Rt wrist X-ray; posteroanterior.
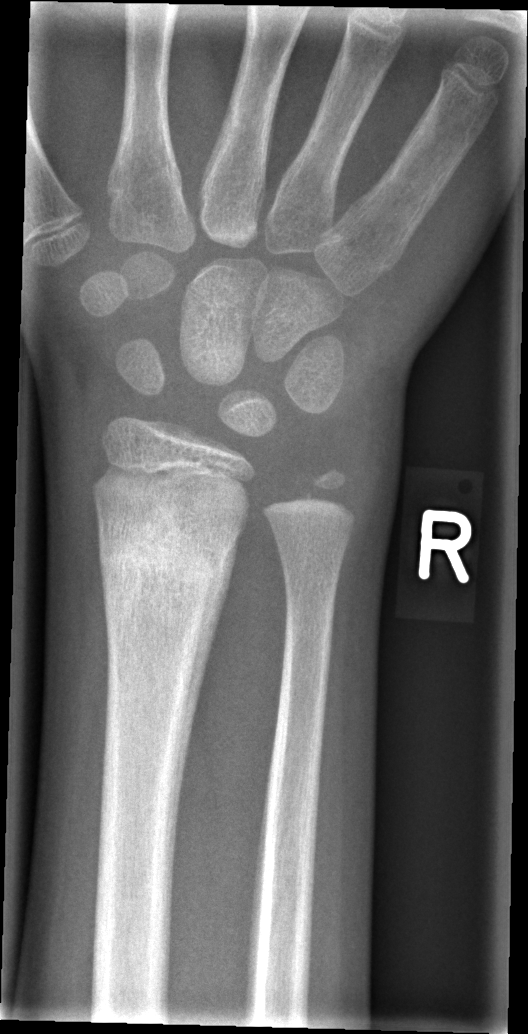
Periosteal new bone = 1 @ <168,530>-<242,869>
Bone fracture = <95,504>-<231,615>